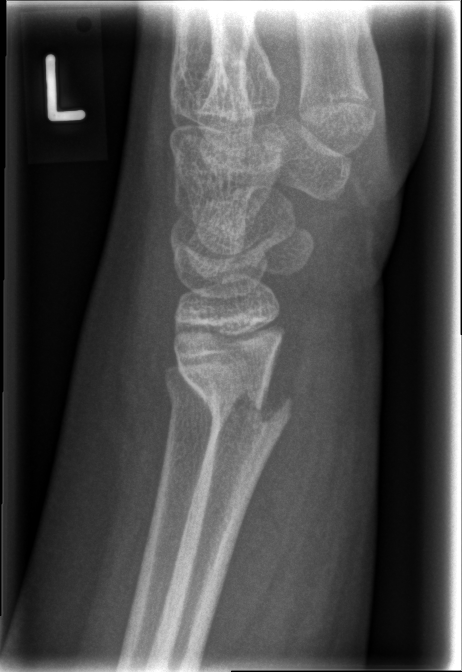 Lat | L wrist X-ray | 10.2-year-old girl | image size 462x672
Bone fracture: bbox(188, 369, 299, 436), bbox(162, 375, 229, 429)
Positive pronator fat-pad sign: bbox(204, 377, 326, 654)